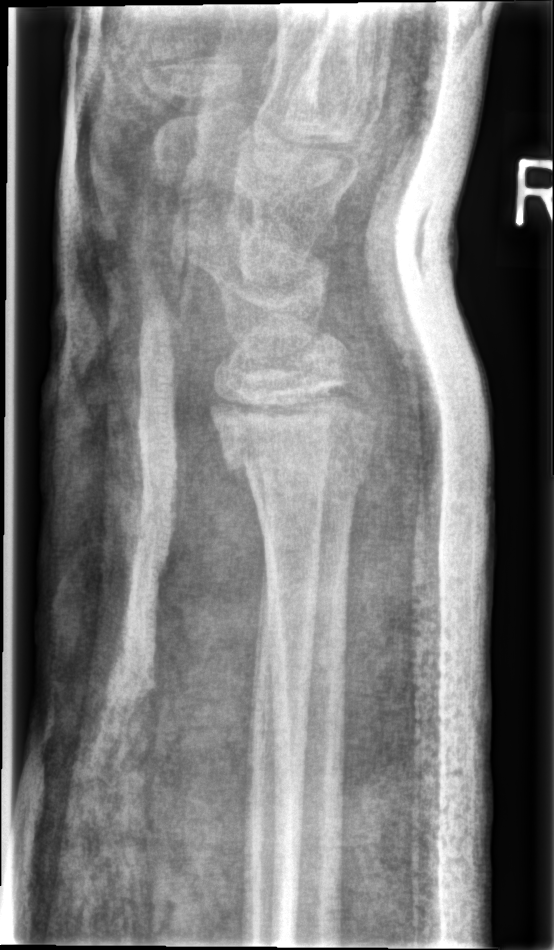

R pediatric wrist radiograph | lat | pediatric patient (female, age 11.3)
Findings: (boxes as x1,y1,x2,y2 (top-left / bottom-right, pixel units)) Fracture identified at bbox(206, 391, 379, 502). AO/OTA classification: 23r-M/3.1; 23u/E/7.